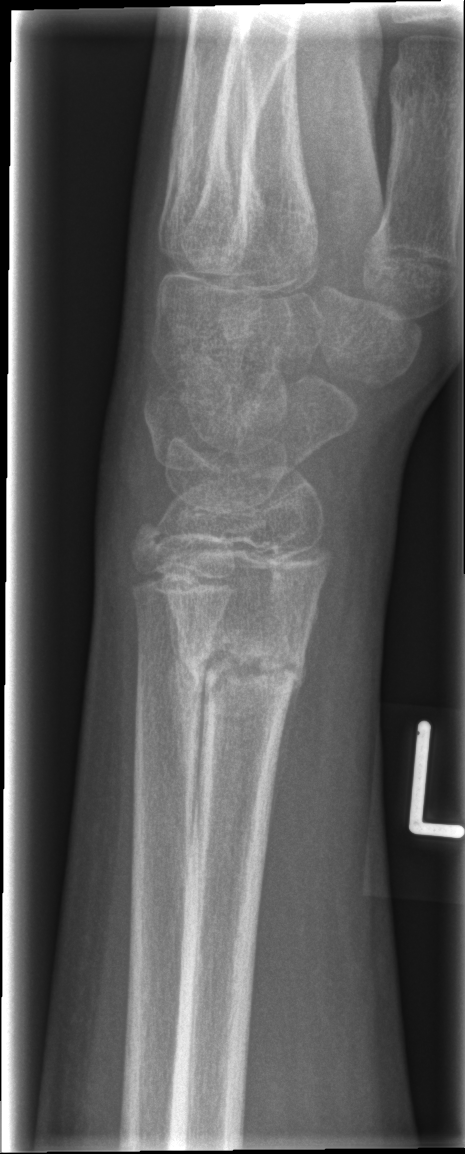

Lat view; left wrist X-ray; age 13 y, boy —
Coordinates are [x1, y1, x2, y2] in image pixels.
Two periosteal thickening at (163, 596, 211, 883); (267, 651, 306, 835).
Osteopenic.
Fracture: (168, 630, 307, 705) (125, 514, 183, 572).
Fracture classified AO/OTA 23r-M/3.1; 23u-E/7.